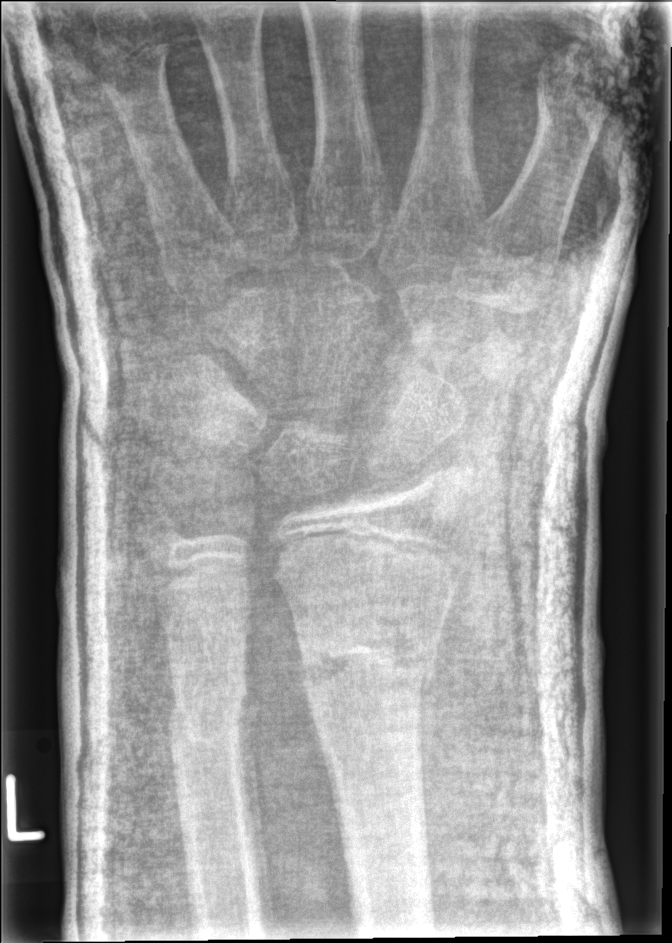
L wrist XR · PA view · 12.8-year-old boy · in cast
• Two periosteal thickening at bbox(237, 690, 276, 933), bbox(417, 670, 437, 841).
• Two fractures at bbox(297, 615, 437, 703); bbox(164, 689, 250, 747).